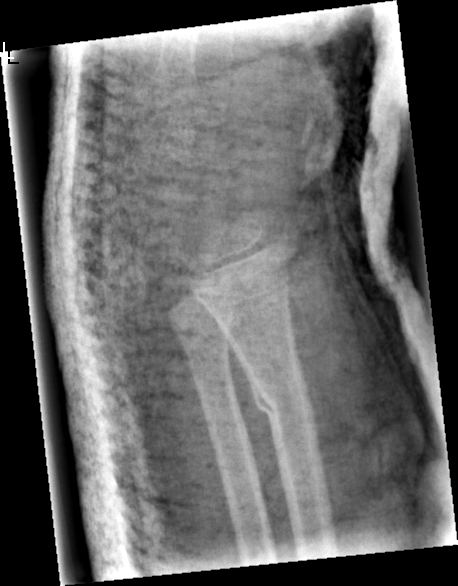

Left plain radiograph of the wrist; lat; pediatric patient (girl, age 2.8); Siemens —
* Boxes as x1,y1,x2,y2 (top-left / bottom-right, pixel units).
* Fracture classified AO/OTA 23-M/2.1.
* Fx: [243, 360, 319, 432].